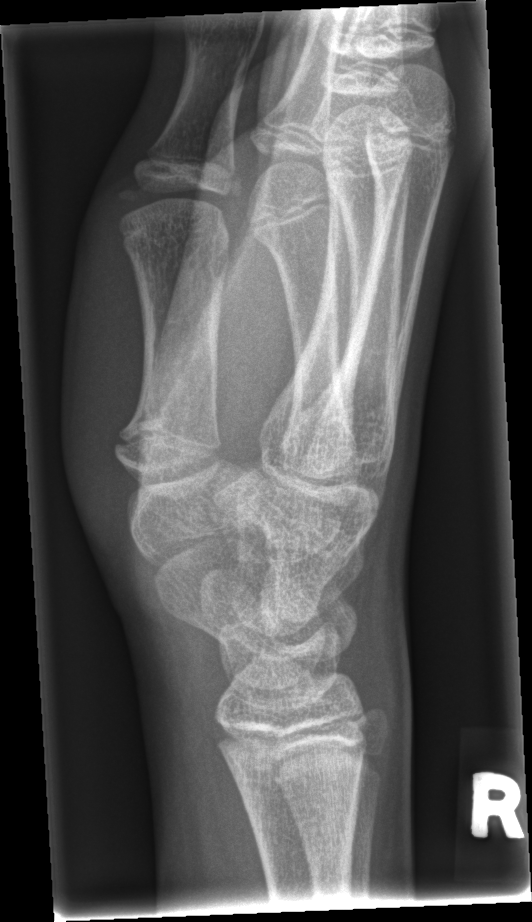 R plain radiograph of the wrist · lateral projection · pediatric patient (female, age 10.7) · index exam · image size 532x922.
Q: Is there a fracture?
A: No fracture bounding box